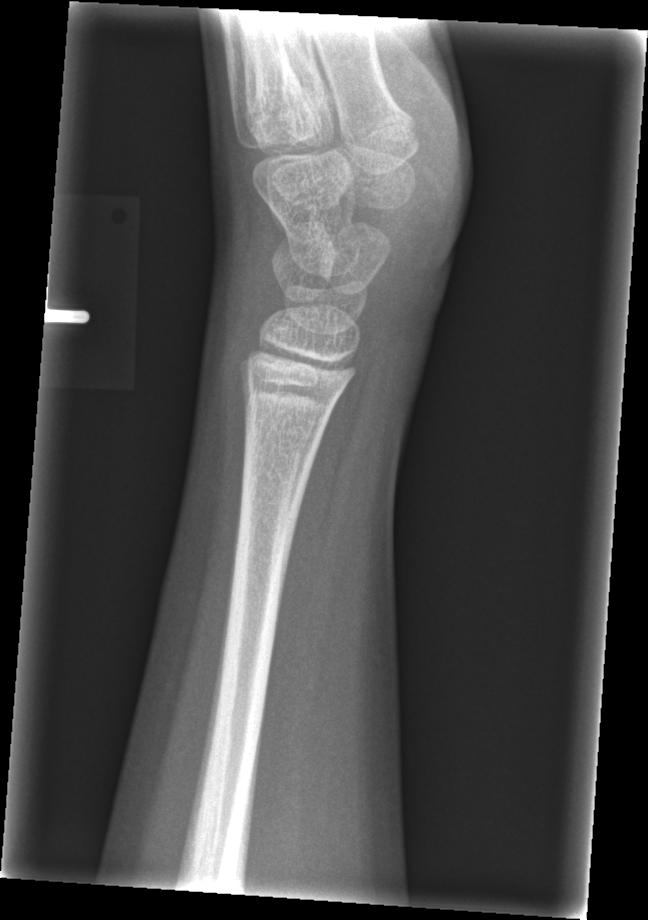

Lat view | left wrist XR | image width 93.3 mm | 648x920:
No fracture labeled.